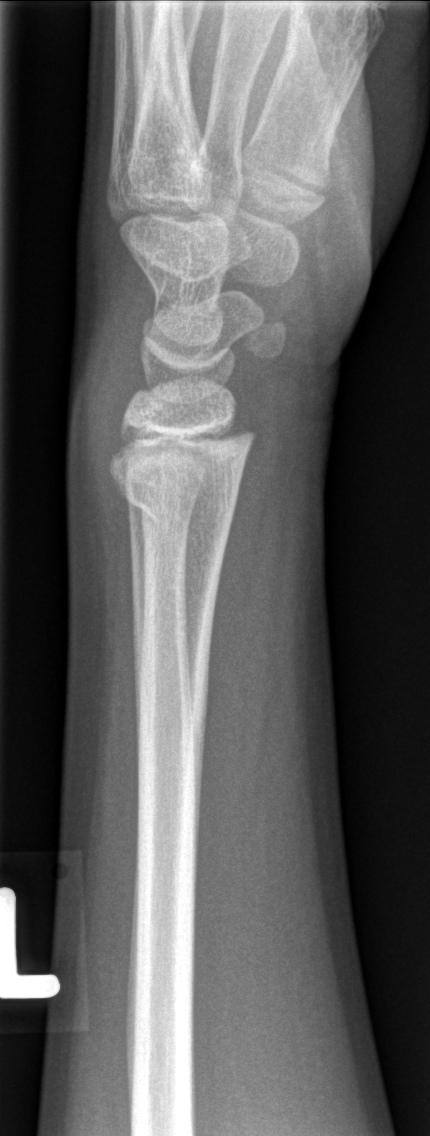

Lat | Lt wrist plain film:
(bounding boxes in image-pixel xyxy)
AO classification: 23r-M/2.1; 23u-E/7
soft-tissue swelling: 64,281,148,538
fracture: 1 @ 108,463,242,546